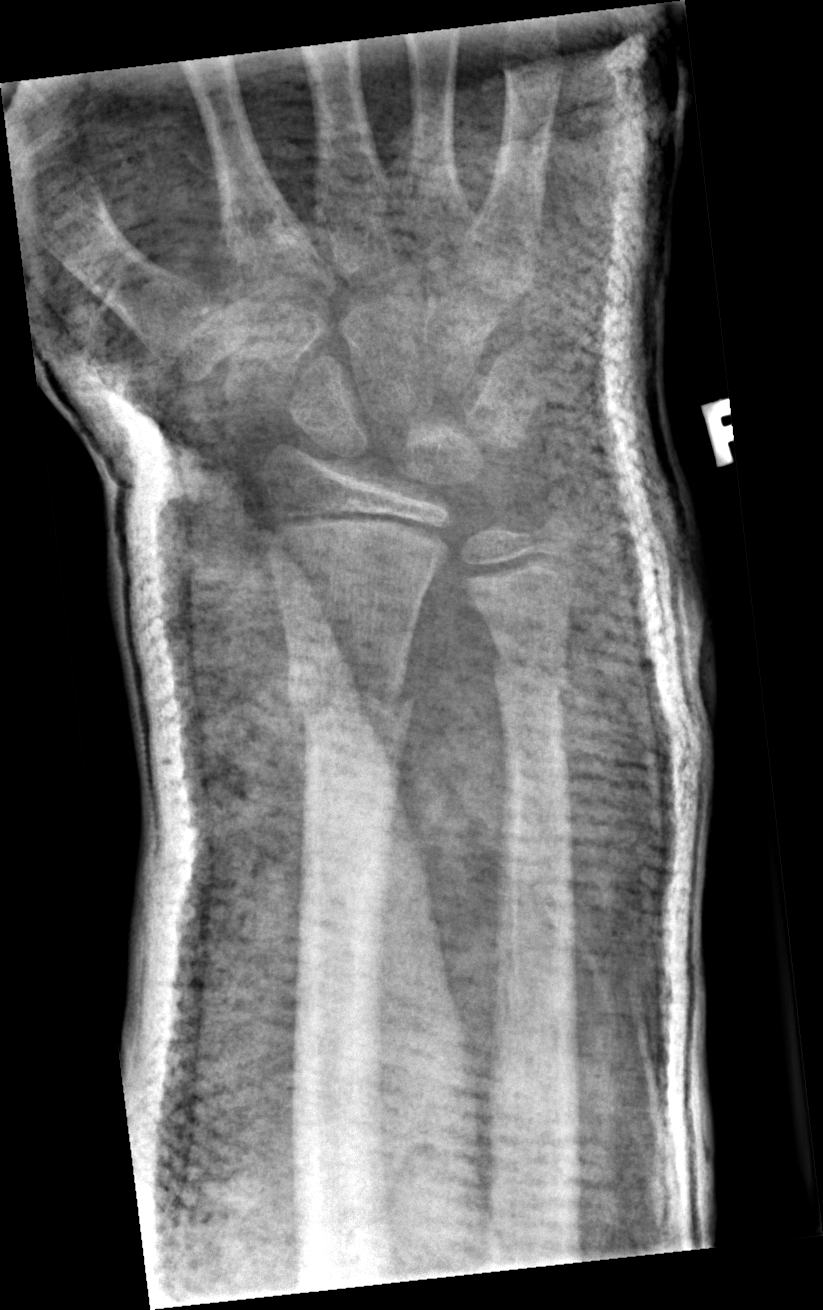 Rt wrist plain film; posteroanterior view; 9.9y M —
Findings: (pixel coordinates, top-left origin, xyxy) AO code 23-M/3.1. Fracture: (282, 651, 417, 738) (487, 630, 575, 705).